Left wrist X-ray; PA projection; age 10.6 y, male:
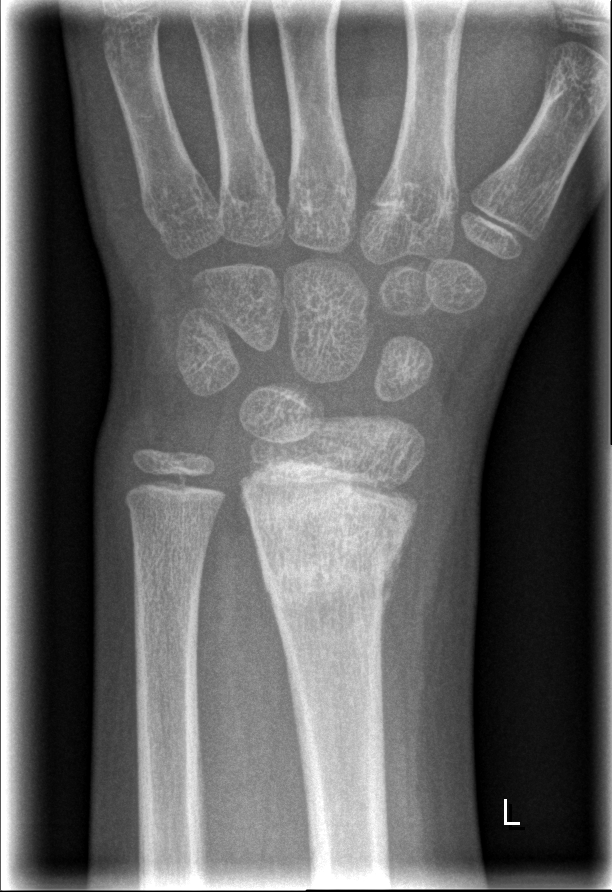
(bounding boxes in image-pixel xyxy)
Fx = 1 @ bbox(240, 460, 421, 615)
Osteopenia = present
Periosteal new bone = 1 @ bbox(379, 548, 405, 618)